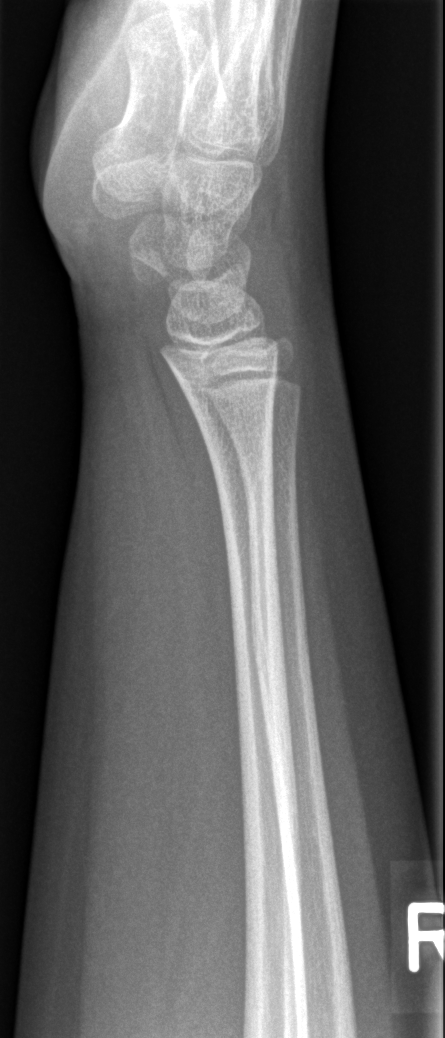

Lateral view, R plain radiograph of the wrist, female, 8.6 yo, detector: Siemens —
Fracture: none labeled.